Rt wrist XR, lateral, image size 555x1246 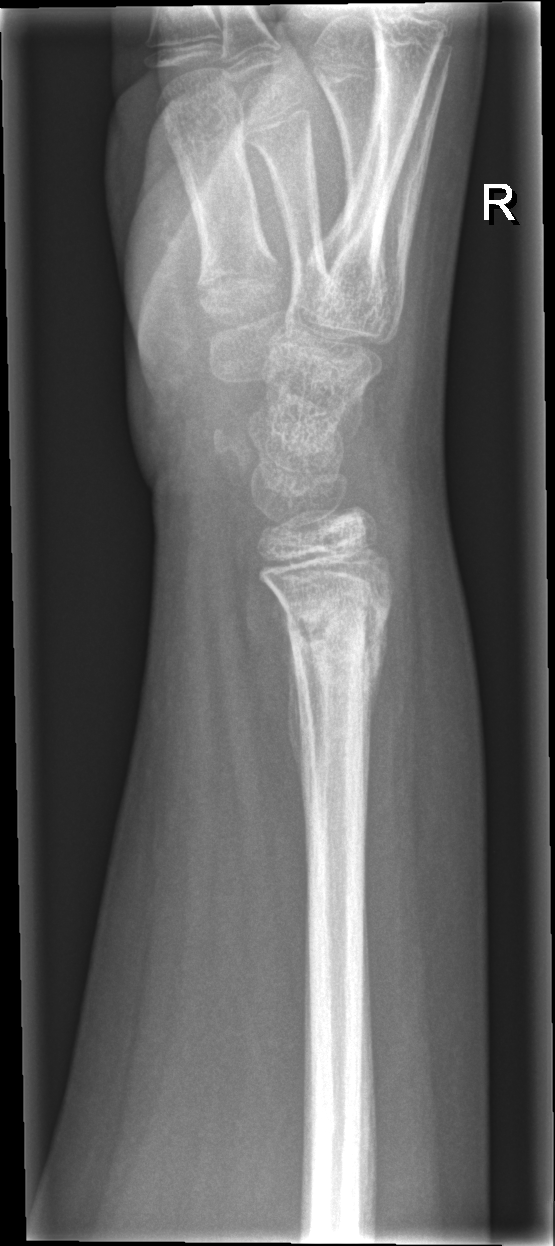
One fracture at <269,560>-<402,705>.
Periosteal new bone: <278,599>-<304,790>.
Reduced bone mineral density.
AO code 23-M/3.1; 23u-E/7.